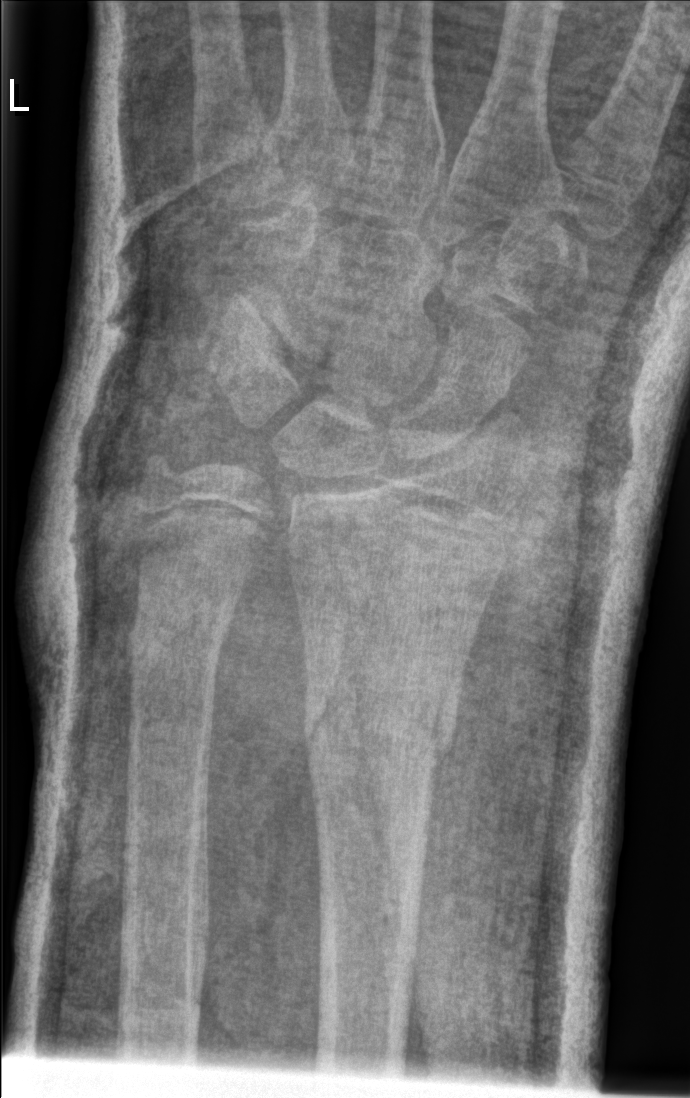
PA/AP, Lt wrist radiograph, 13.8-year-old boy, subsequent exam, 99.4 mm image width:
Bone fracture identified at (298, 663, 465, 775) (127, 603, 228, 672).